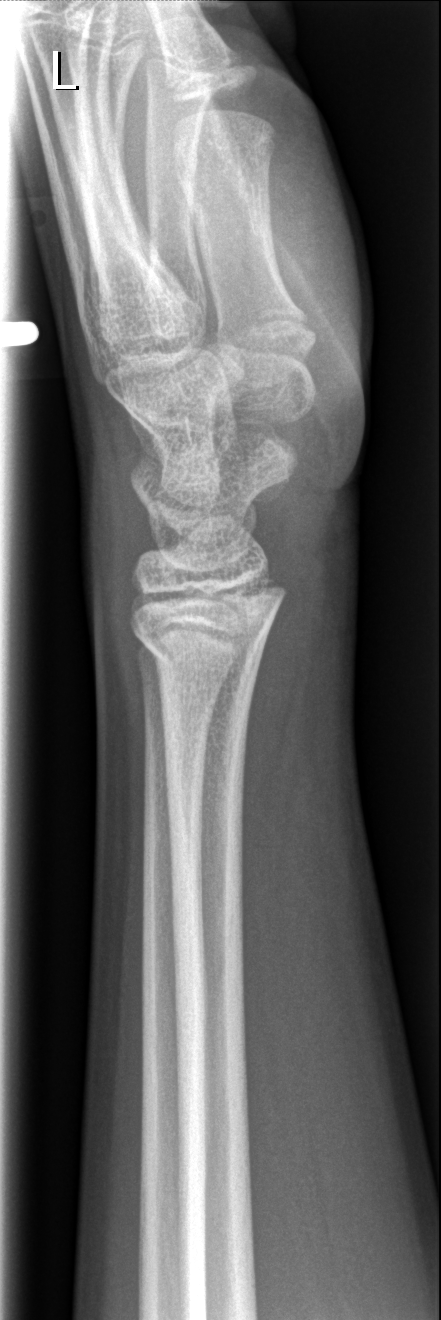 Lt wrist plain film | lat | 441x1320
Fx identified at (130, 615, 270, 681).